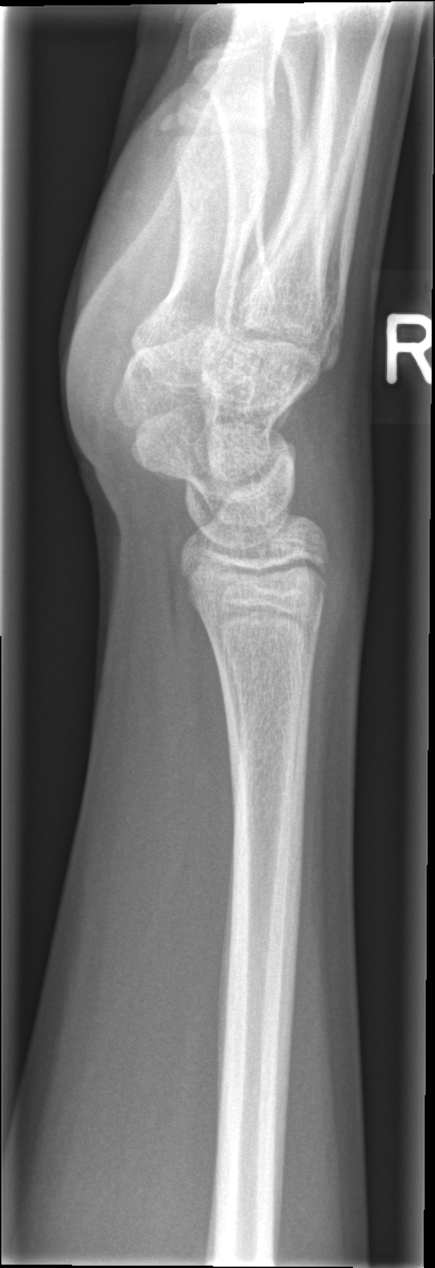

Lat; Rt plain radiograph of the wrist; pediatric patient (girl, age 11.1); image width 62.6 mm.
FINDINGS — No fracture annotation.